Lt wrist radiograph, lateral:
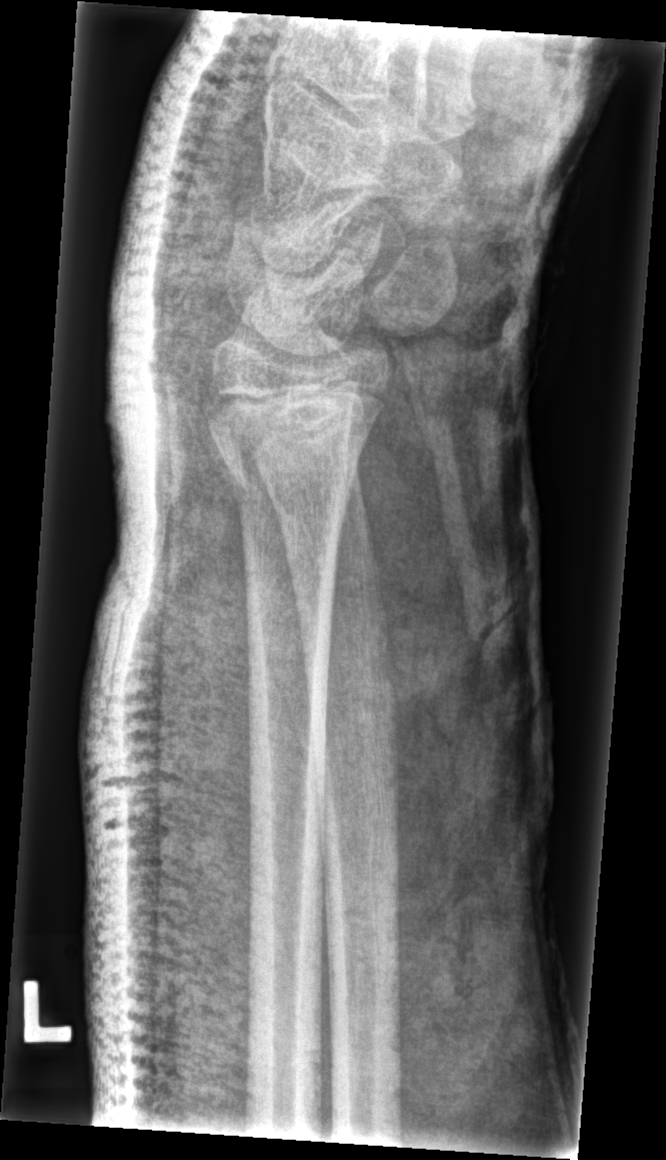 Findings: (coordinates are [x1, y1, x2, y2] in image pixels) Fracture: (203, 433, 362, 533).